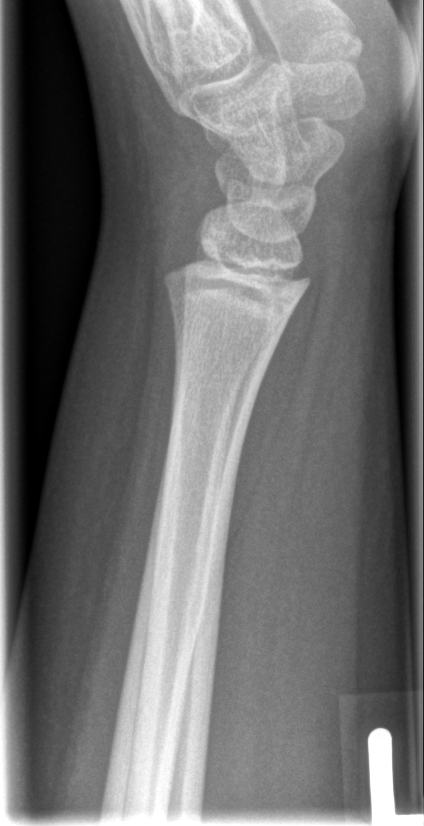
Lateral projection; Lt wrist X-ray; acquired on Siemens:
- No fracture labeled.